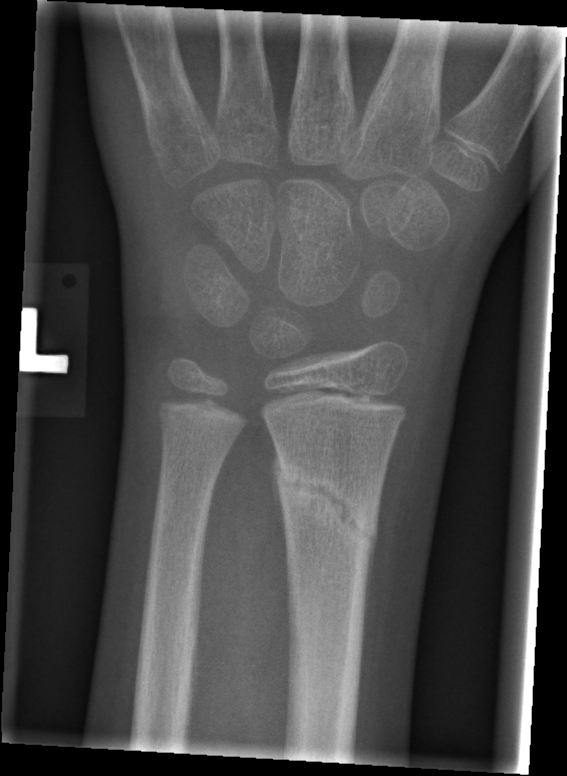

Posteroanterior view, left plain radiograph of the wrist, boy, 8 yo, 567 by 776 pixels
(bounding boxes in image-pixel xyxy)
Q: Any fracture seen?
A: Fracture: bbox(271, 451, 380, 564)
Q: Bone density?
A: Osteopenic